R plain radiograph of the wrist | lateral view | pediatric patient (female, age 6.6) | image 103.2 mm wide —
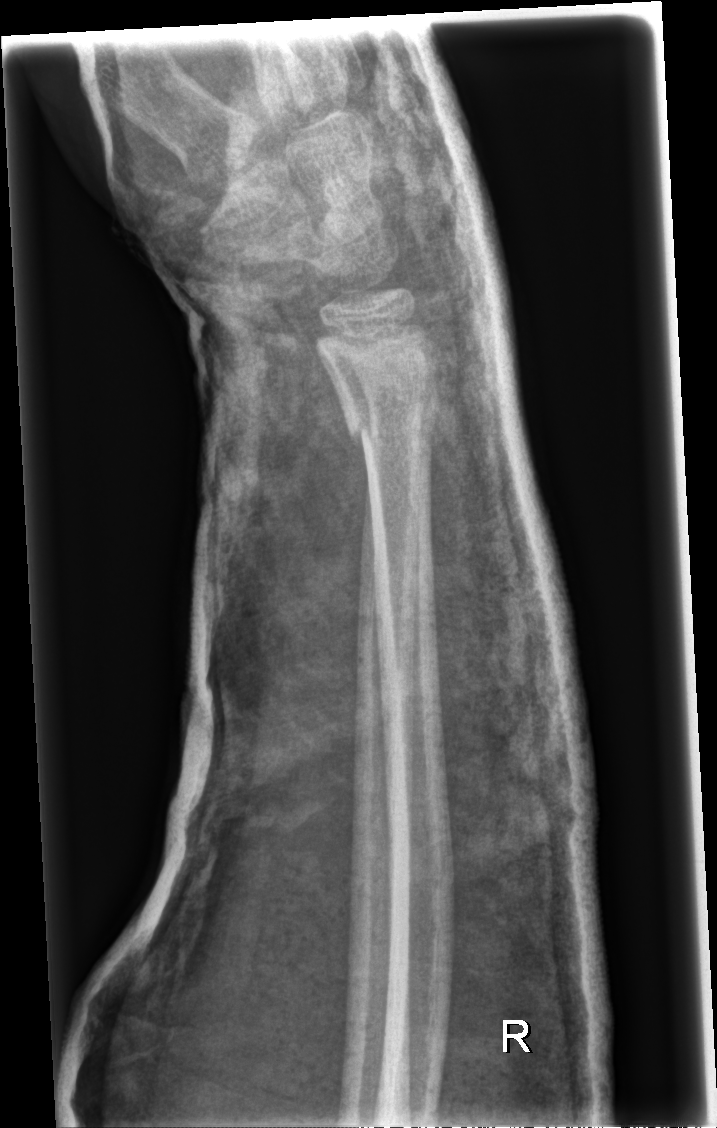

AO code: 23r-M/3.1
Bone fracture: 1 @ (343, 402, 437, 455)